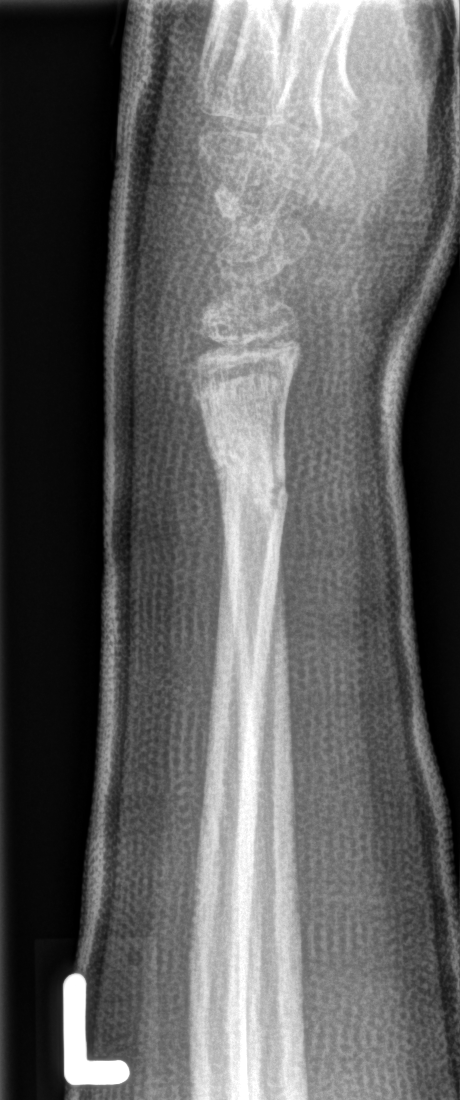 Left wrist XR | lat | 10.6y M.
Q: Fracture present?
A: Bone fracture: 203 440 293 523
Q: AO code?
A: Fracture classified AO/OTA 23-M/2.1